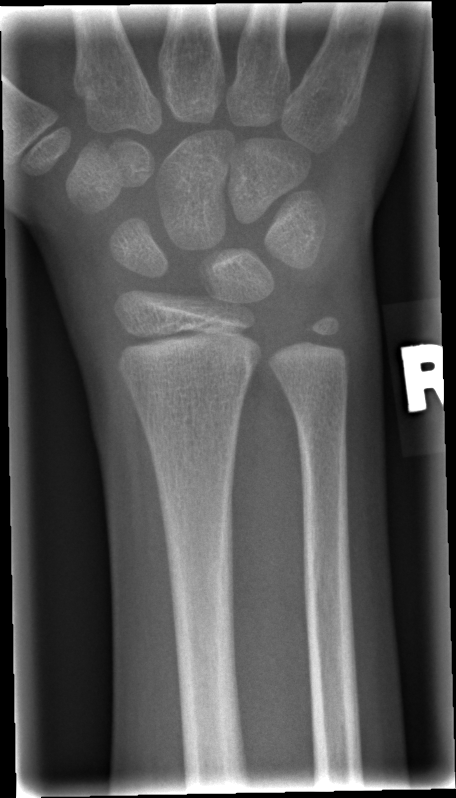
Frontal projection | right wrist X-ray | female, 8.5 yo | initial study.
{"fracture": "none labeled"}